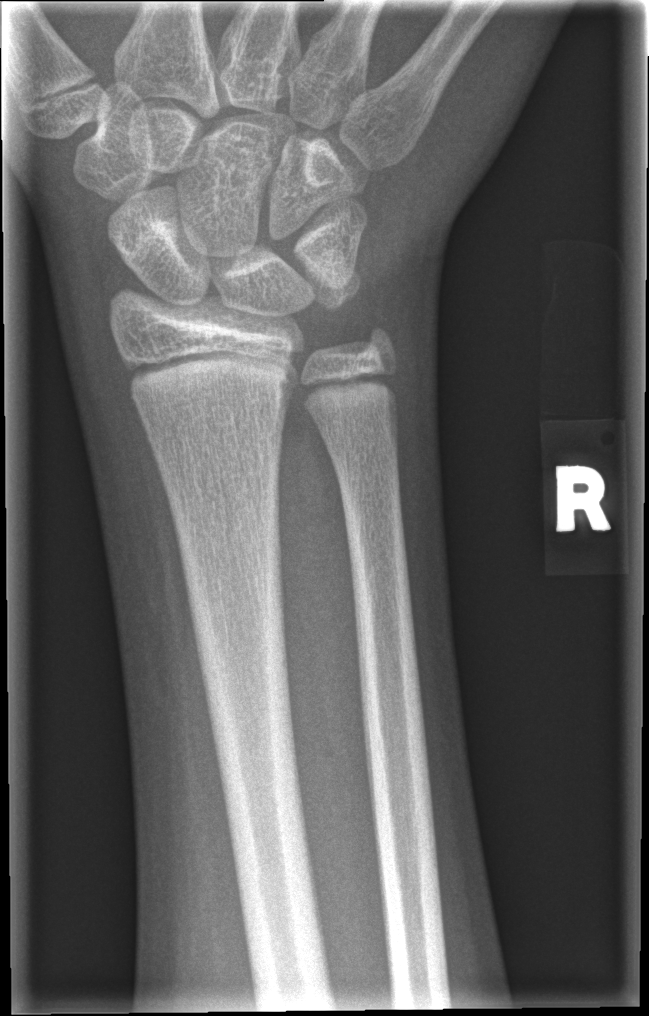 Rt wrist XR; frontal projection; female, 10.7 yo; presentation radiograph:
{"fracture": "none labeled"}